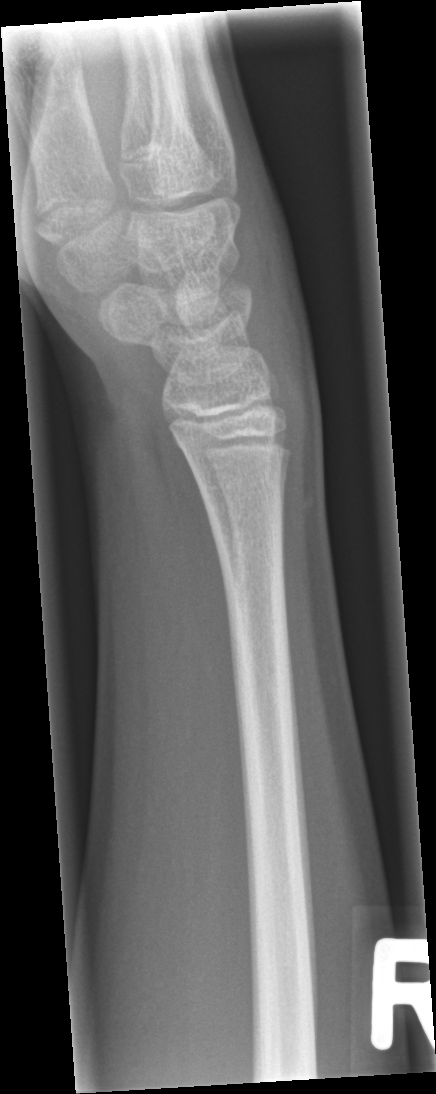

Lateral | right wrist X-ray —
Bone fracture: none labeled